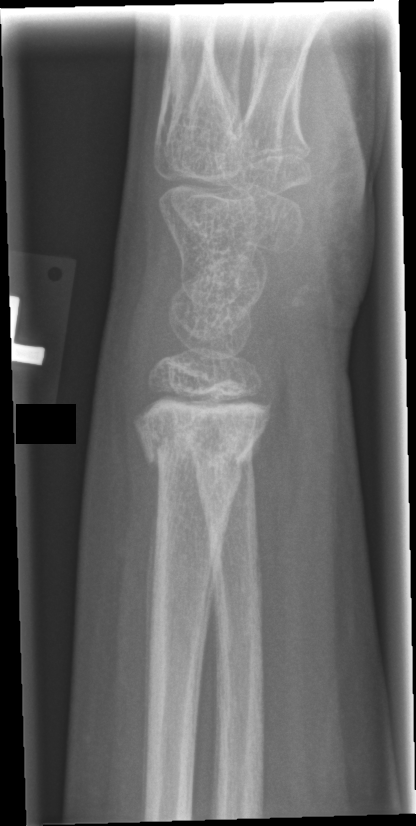

Lat projection · left wrist XR.
Coordinates are [x1, y1, x2, y2] in image pixels.
Fx — (134, 394, 273, 478).
One periosteal new bone at (144, 480, 160, 737).
Osteopenia.
AO code 23r-M/3.1; 23u-M/2.1.